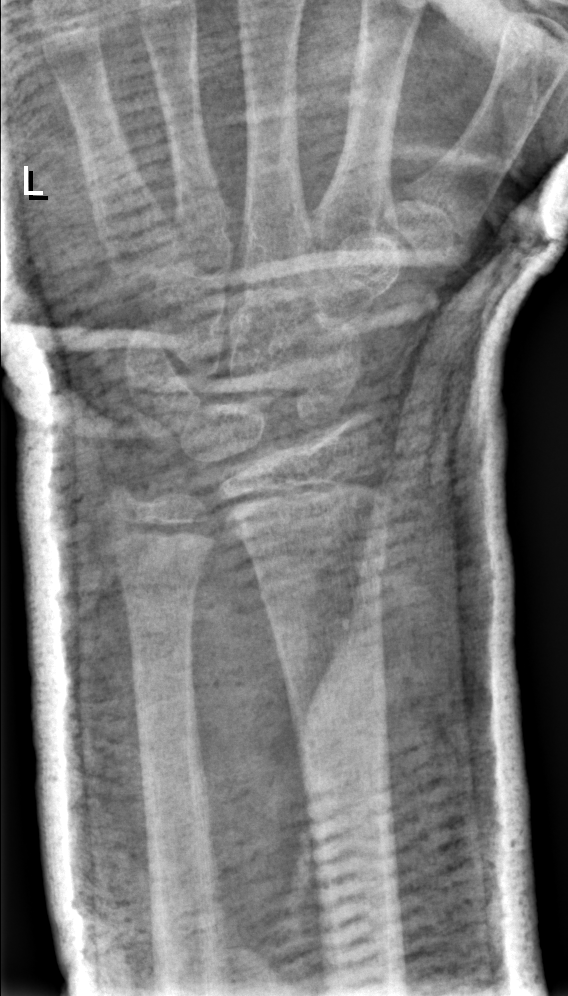

Lt wrist radiograph | posteroanterior view | pediatric patient (female, age 8.5) | follow-up study | acquired on Siemens.
(pixel coordinates, top-left origin, xyxy)
Fx: 1 @ [251, 533, 390, 612]